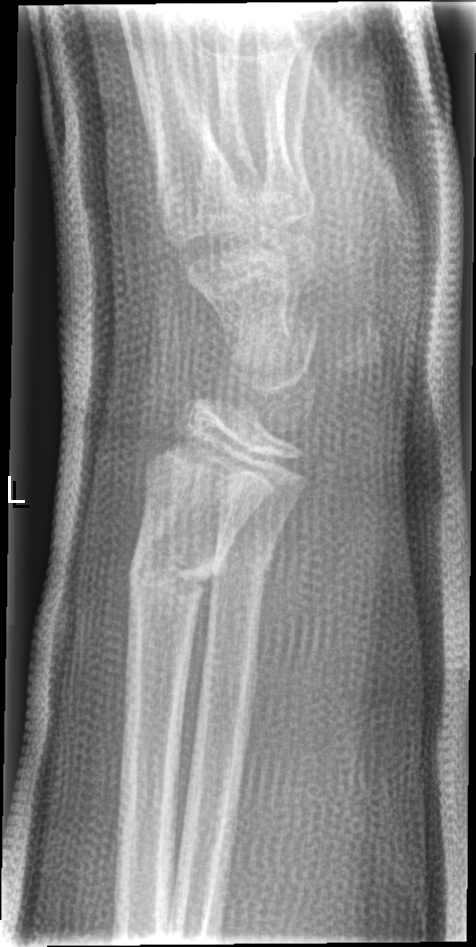 Lt plain radiograph of the wrist · lat · female, 8.7 yo · detector: Siemens:
Bone fracture = [124, 549, 225, 604] [205, 539, 274, 584]